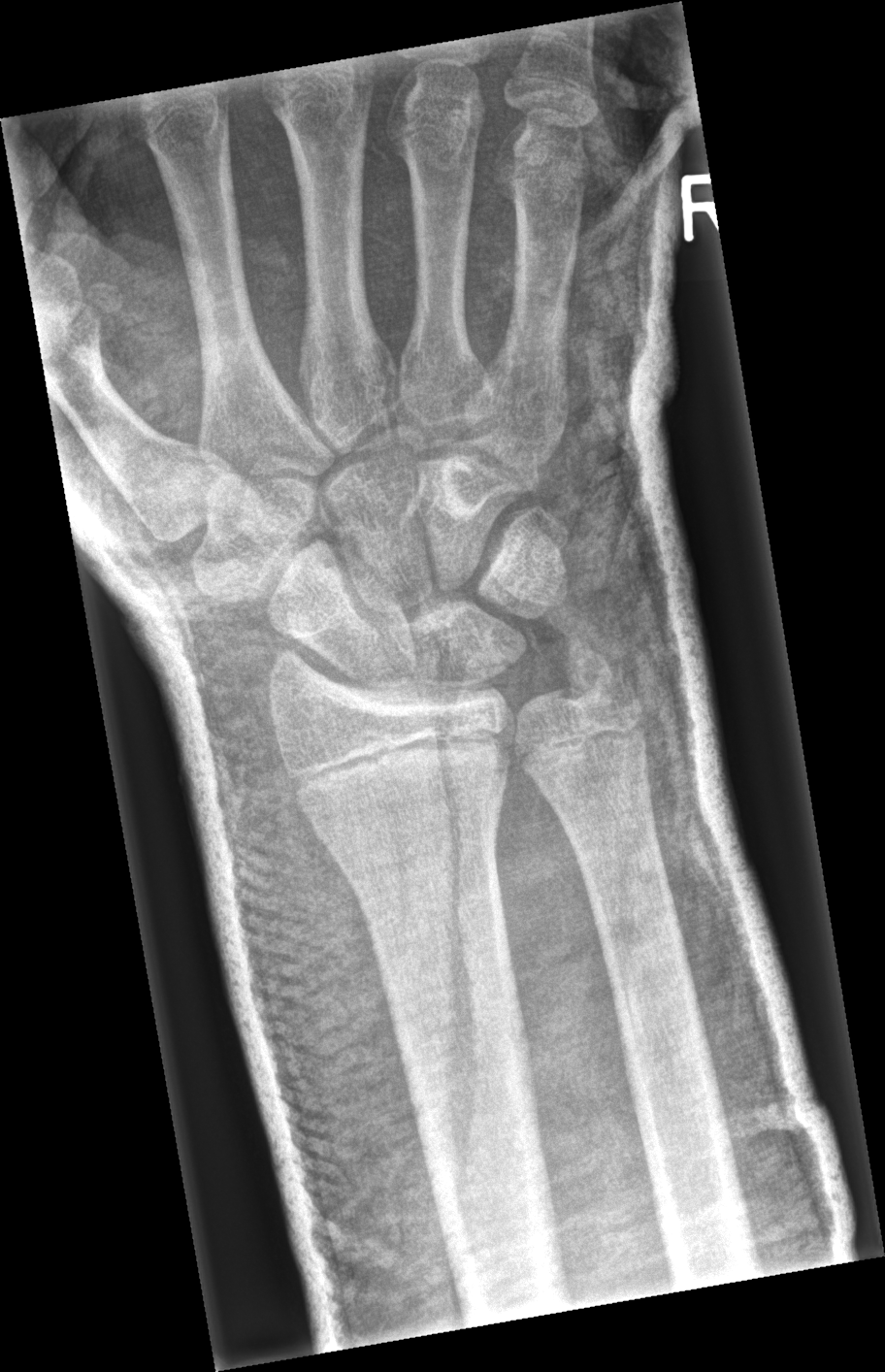
Rt wrist plain film · PA projection · boy, 15.2 yo · imaged through cast:
* Boxes as x1,y1,x2,y2 (top-left / bottom-right, pixel units).
* Fracture identified at 552 633 640 720.
* AO code 23r-E/2.1; 23u-E/7.